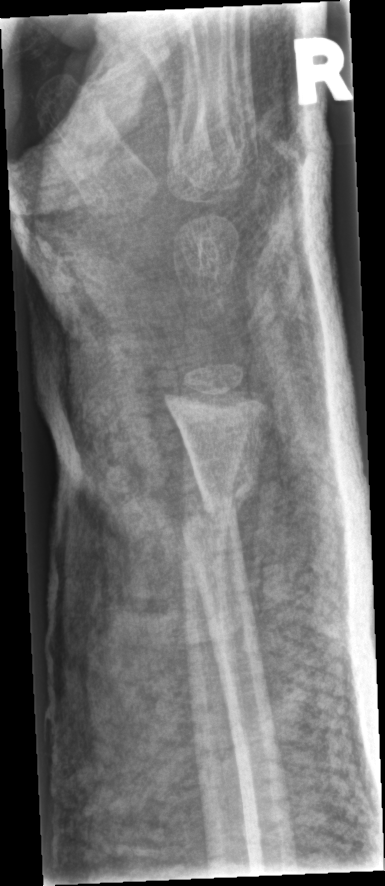 Lateral | Rt wrist X-ray | 4.3y M | follow-up | cast present:
(pixel coordinates, top-left origin, xyxy)
Fx: 1 @ [177, 461, 263, 545]
AO code: 23-M/3.1